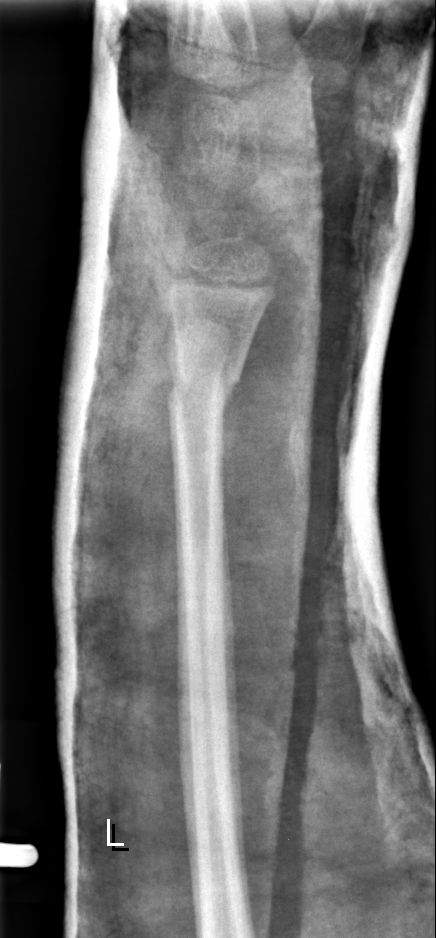

Left pediatric wrist radiograph, lateral view, in cast, 436x938.
FINDINGS: Fracture identified at bbox(165, 357, 243, 417). AO/OTA classification: 23r-M/3.1.